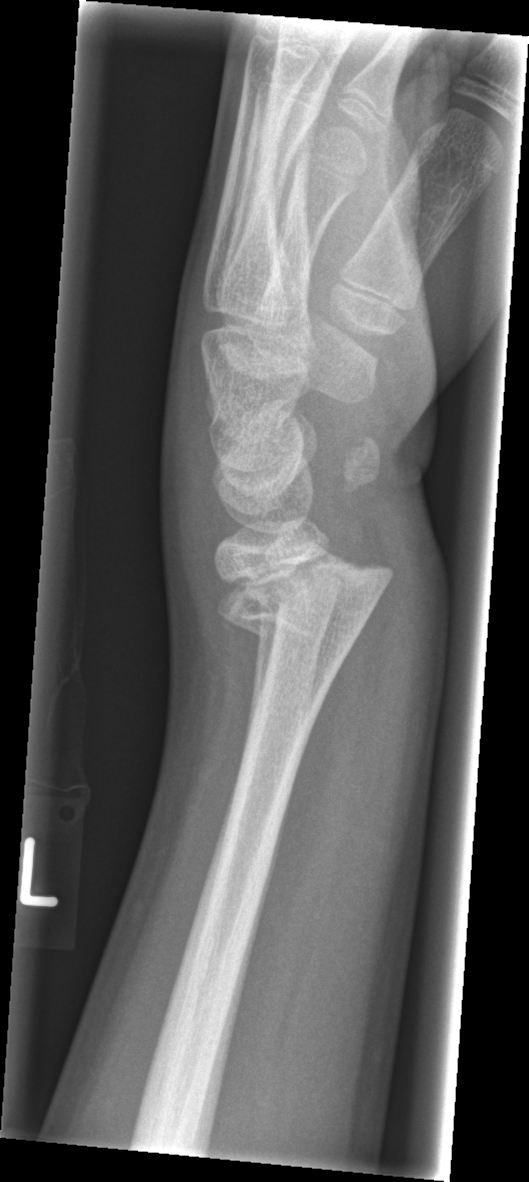
Left wrist radiograph | lat view | index exam
Coordinates are [x1, y1, x2, y2] in image pixels. Bone fracture: bbox(213, 536, 399, 650).